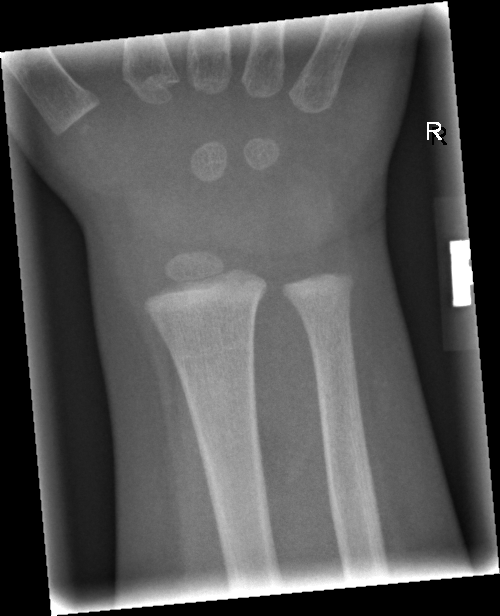 R plain radiograph of the wrist · frontal projection · presentation radiograph · 500 x 616 px.
bone fracture: none labeled